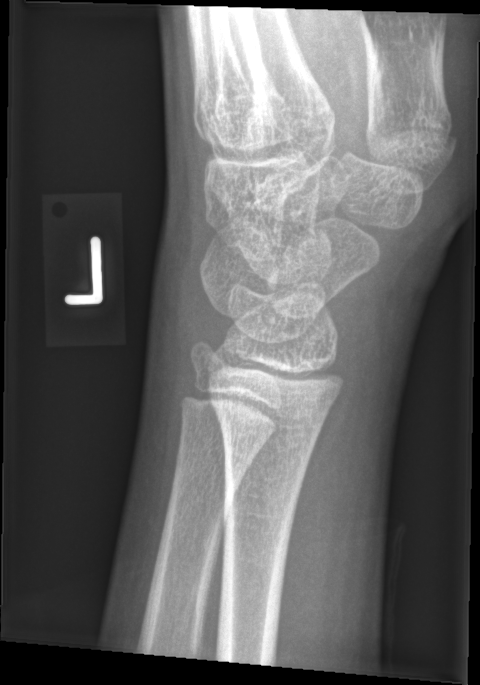 Lt pediatric wrist radiograph | lateral view | index exam | findings marked uncertain by the reading radiologist | 480 by 685 pixels:
AO/OTA classification: 23r-M/2.1. Fx — (205, 381, 333, 456).